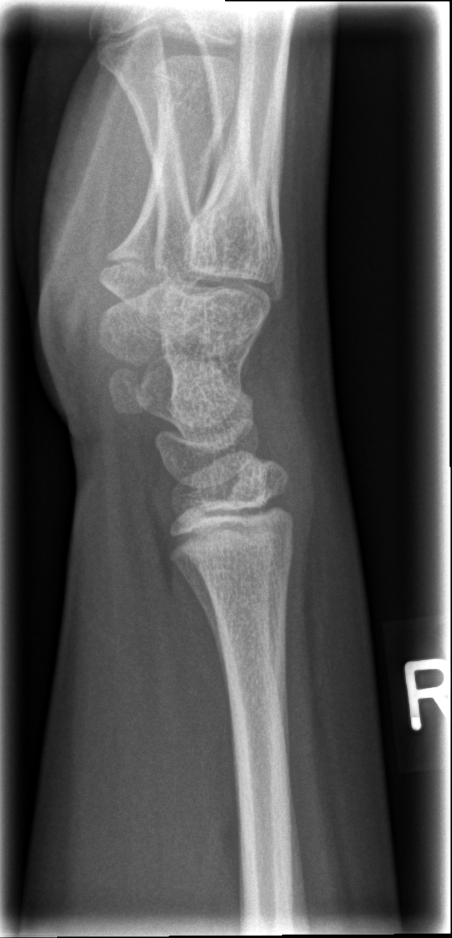 Rt wrist XR | lat view | 9.5y F | image 65.1 mm wide | image size 452x938:
Q: Locate any fractures.
A: Fx: none